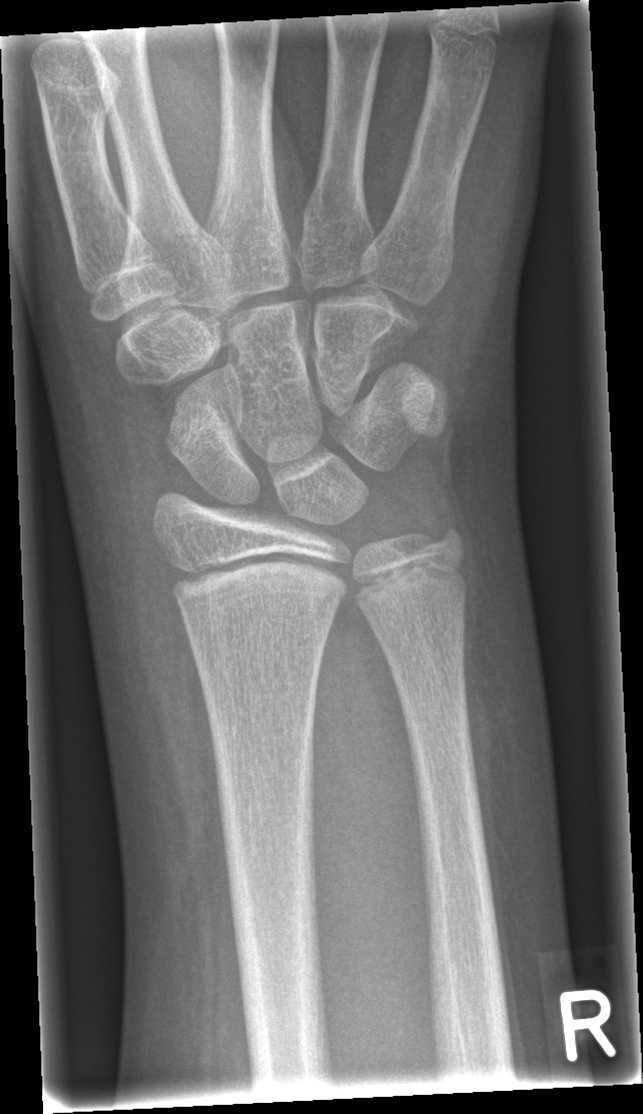 Frontal | right wrist pediatric wrist radiograph | presentation radiograph.
Fracture present but not clearly seen in this view. Fracture classified AO/OTA 23r-E/2.1.